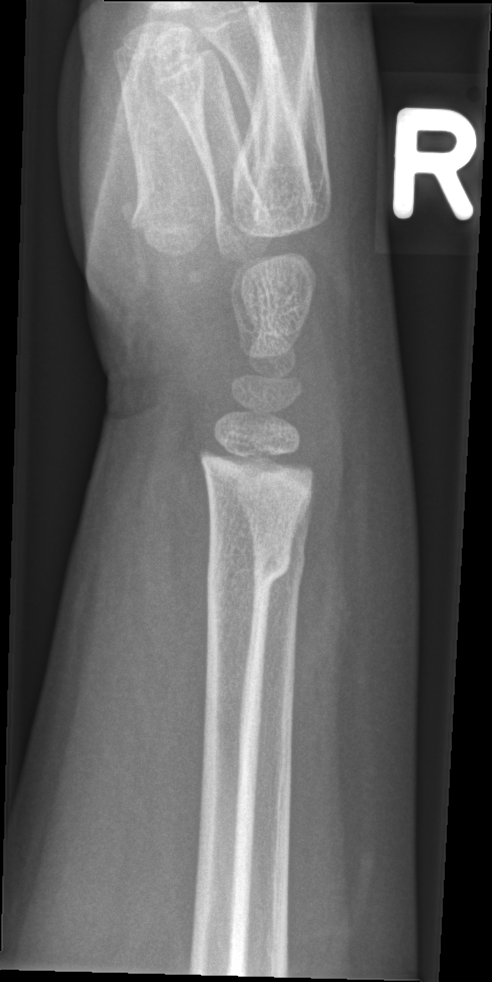 Right wrist plain radiograph of the wrist · lat · pediatric patient (boy, age 5.3) · 492x982 —
- Bounding boxes in image-pixel xyxy.
- Two fractures at (201, 537, 293, 598) (247, 527, 310, 594).